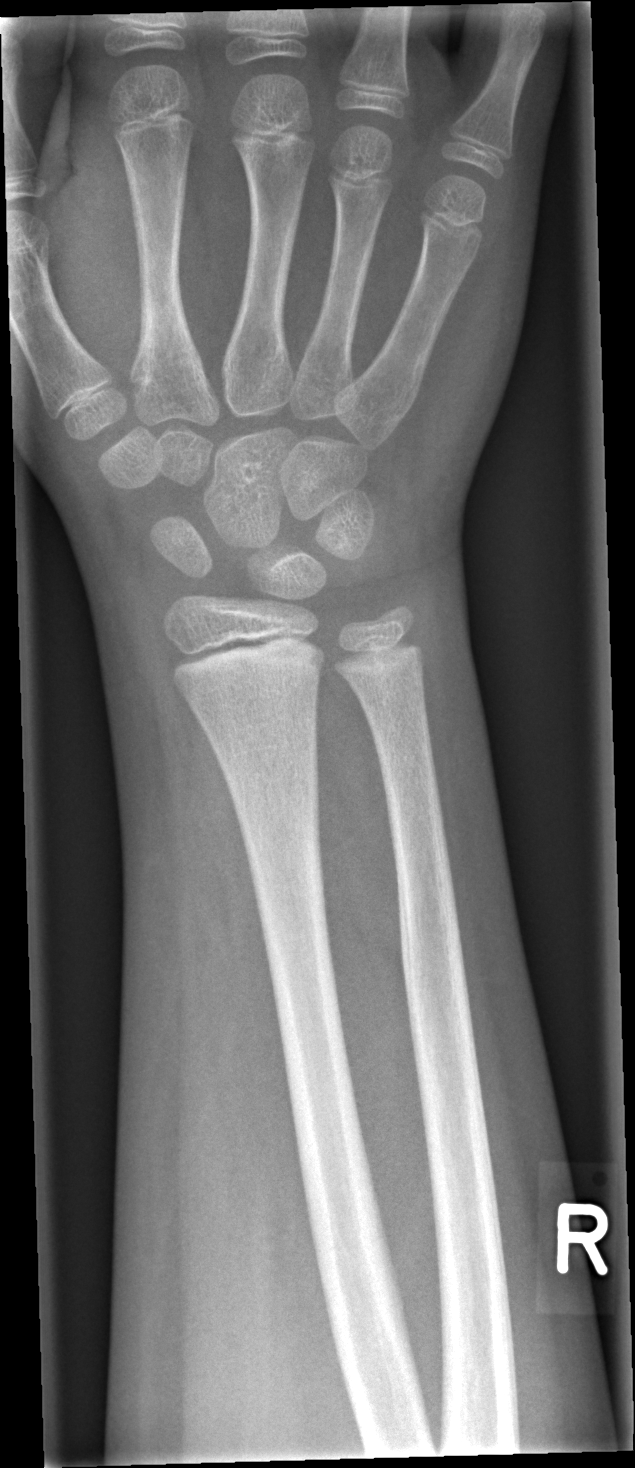 Posteroanterior view; right wrist plain film
No Fx annotated.